Frontal view; Lt wrist plain film — 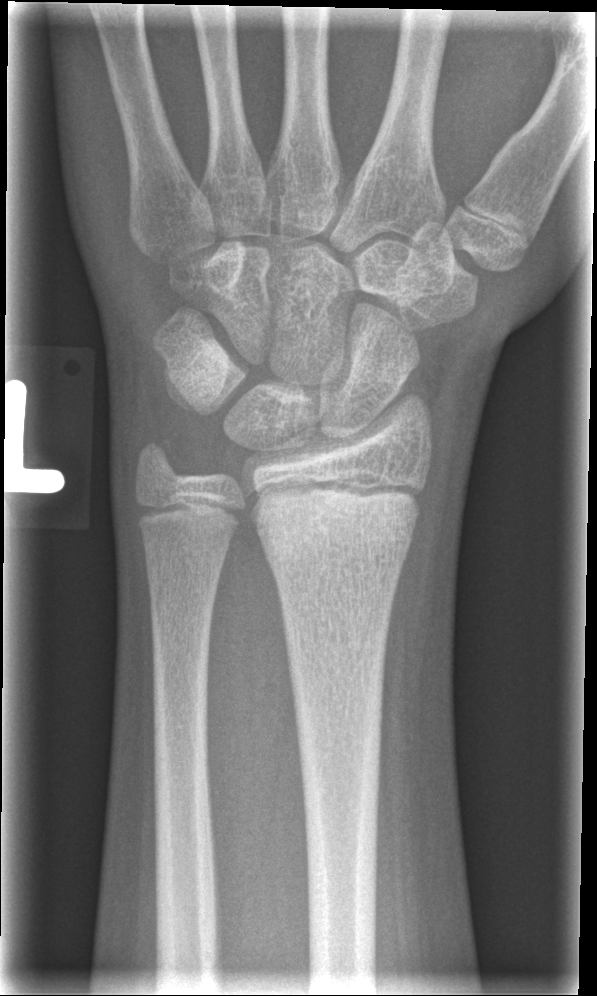
- Two bone fractures at (254, 482, 425, 572) (131, 426, 187, 491).
- AO/OTA classification: 23r-M/2.1; 23u-E/7.